Right wrist plain radiograph of the wrist; lat; follow-up. 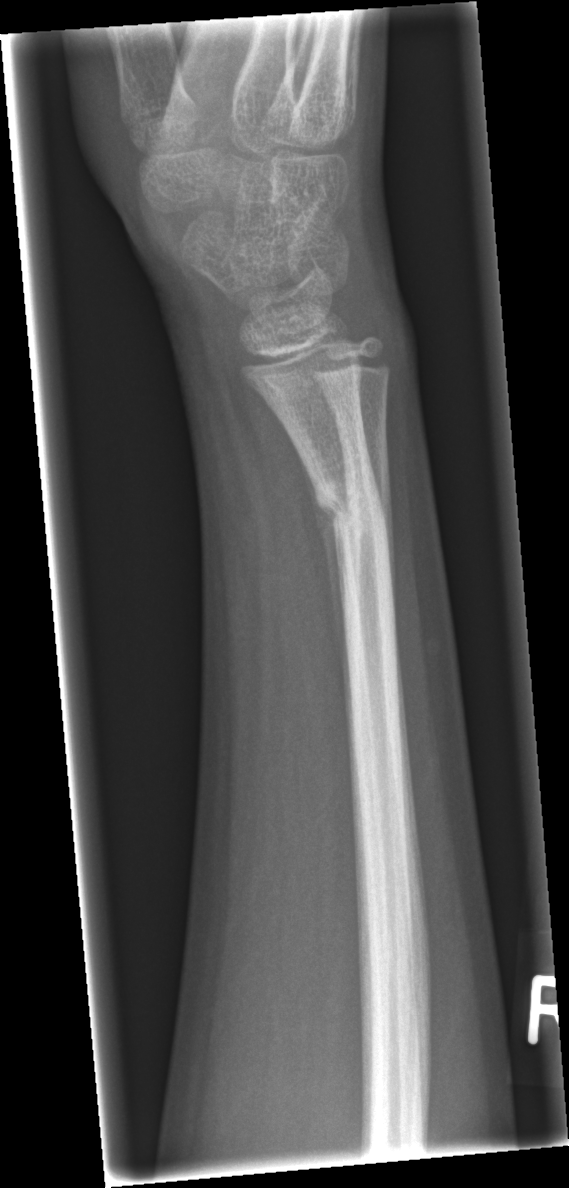

(pixel coordinates, top-left origin, xyxy)
Periosteal new bone: bbox(309, 478, 356, 749)
Fx: bbox(309, 469, 396, 549)